R plain radiograph of the wrist; frontal view; 12.3y M; detector: Siemens; 562 x 1055 px.

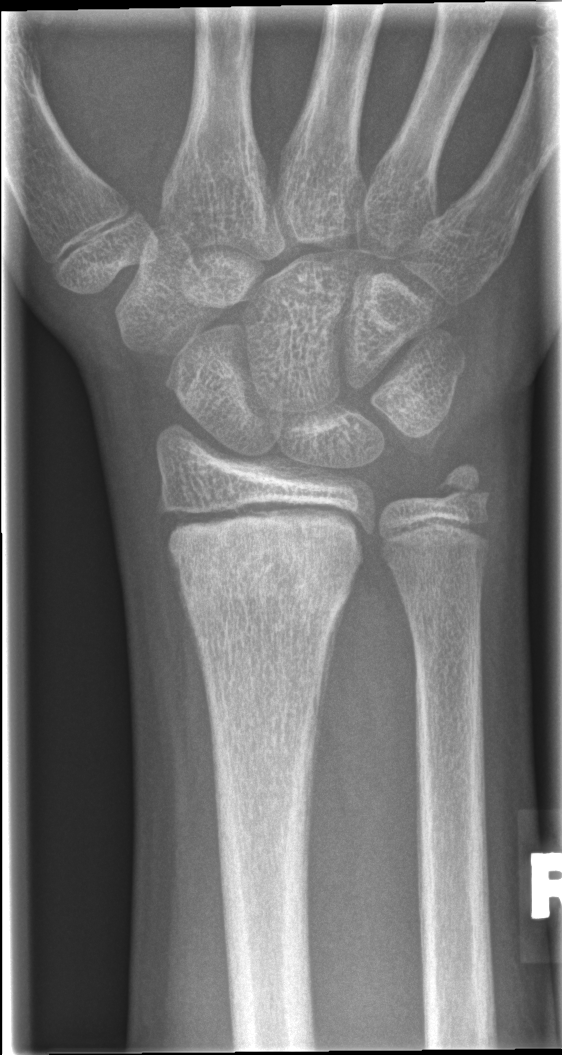
(pixel coordinates, top-left origin, xyxy)
Q: Is there periosteal reaction?
A: Periosteal new bone identified at (left=305, top=597, right=351, bottom=818)
Q: AO code?
A: AO/OTA classification: 23r-E/2.1; 23u-E/7
Q: Is there a fracture?
A: Bone fracture identified at (left=164, top=503, right=365, bottom=619) (left=424, top=459, right=493, bottom=514)